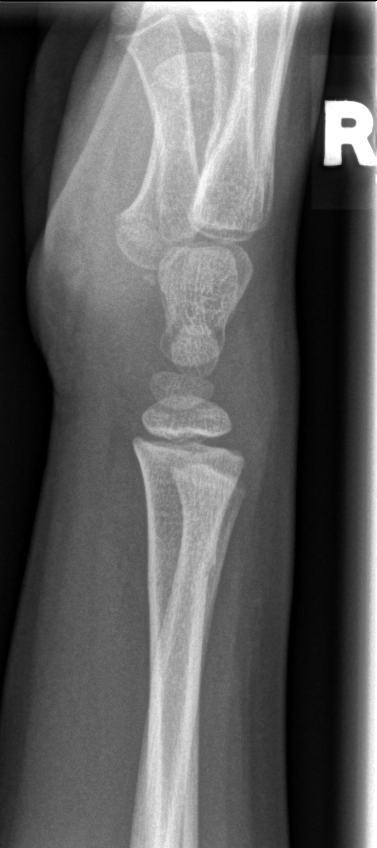
Lat, Rt wrist plain film, presentation radiograph —
(pixel coordinates, top-left origin, xyxy)
Q: Any fracture seen?
A: One bone fracture at bbox(144, 539, 223, 596)
Q: AO code?
A: AO code 23-M/2.1